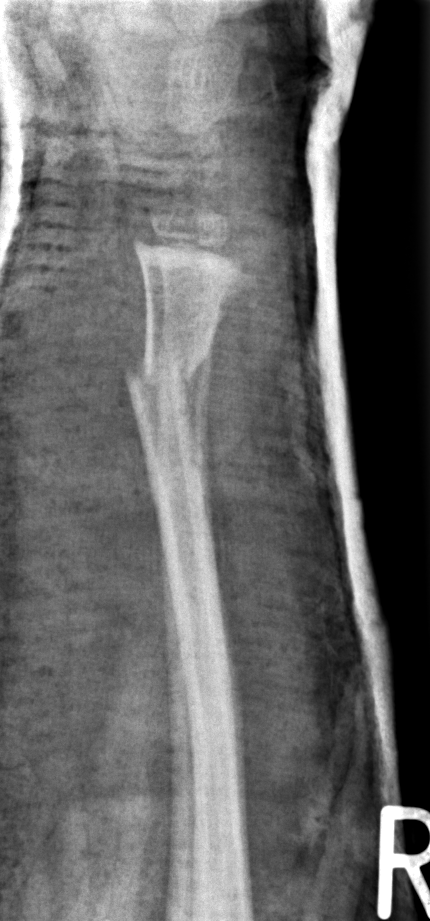 Right wrist radiograph, lat projection, age 4.3 y, male, follow-up, imaged through cast, Siemens:
Pixel coordinates, top-left origin, xyxy. Fracture: bbox(121, 337, 214, 415). AO code 23r-M/3.1; 23u-M/2.1.